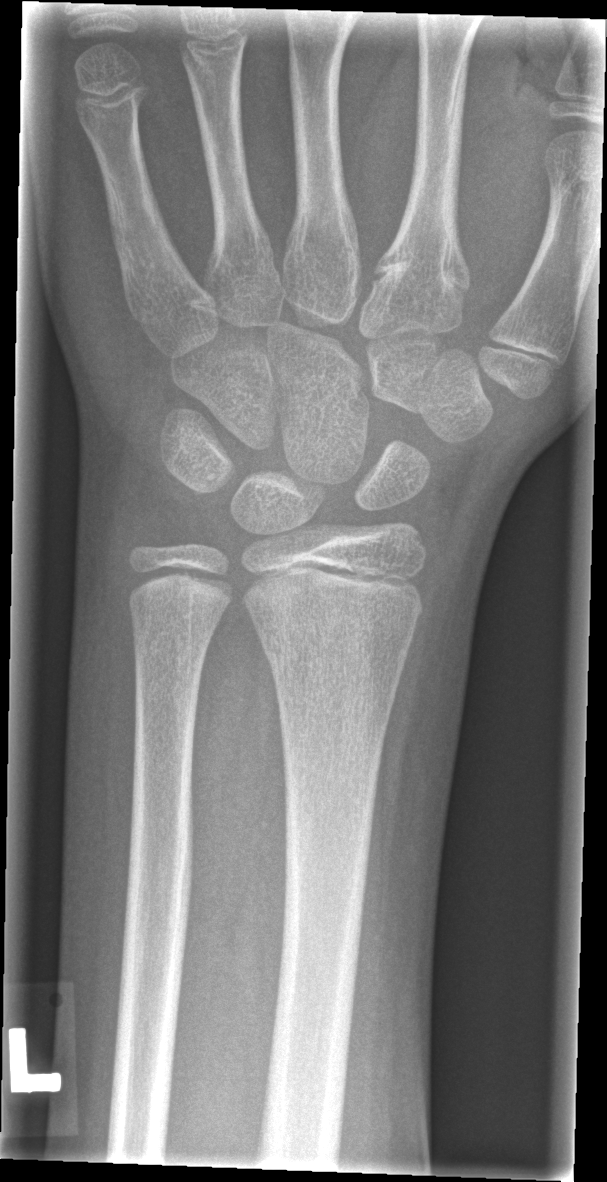

Posteroanterior view, Lt plain radiograph of the wrist, Siemens, image width 87.4 mm:
Findings: (pixel coordinates, top-left origin, xyxy) Fracture identified at bbox(261, 612, 416, 683). AO code 23r-M/2.1.